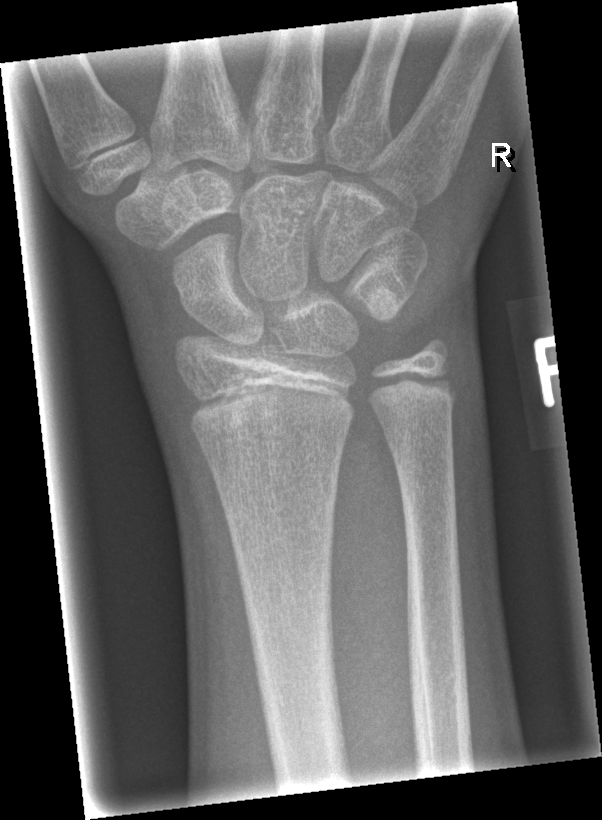

Frontal projection, right wrist pediatric wrist radiograph, pediatric patient (female, age 10.3), image 86.7 mm wide —
No fracture bounding box.